Posteroanterior · Rt wrist radiograph

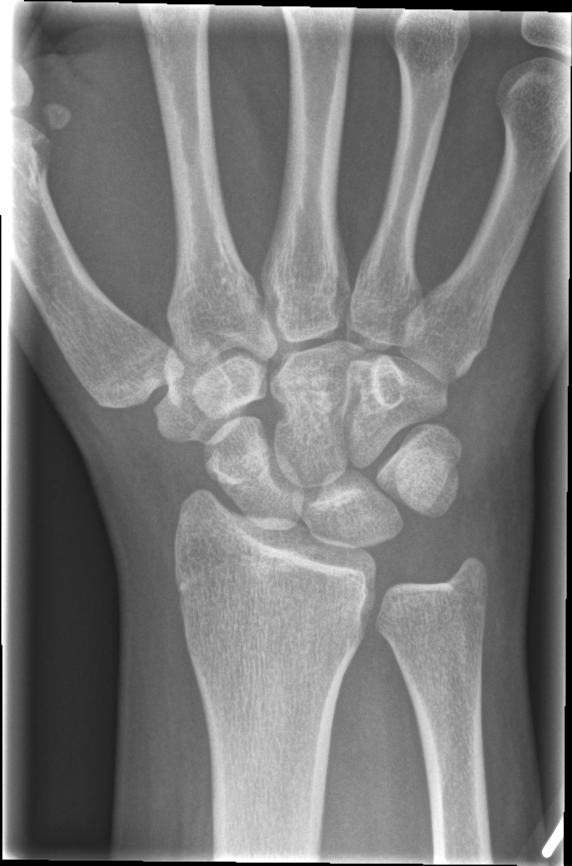
- Fx: none.